Lat projection; Rt plain radiograph of the wrist:

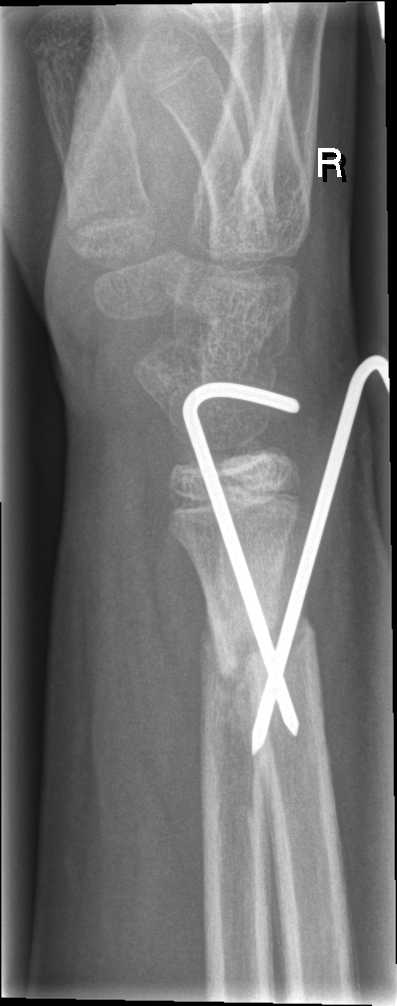
Boxes as x1,y1,x2,y2 (top-left / bottom-right, pixel units).
Reduced bone mineral density.
Hardware — [x1=191, y1=355, x2=392, y2=755].
Fracture classified AO/OTA 23r-M/3.1; 23u-M/2.1.
Bone fracture — [x1=212, y1=602, x2=320, y2=704].